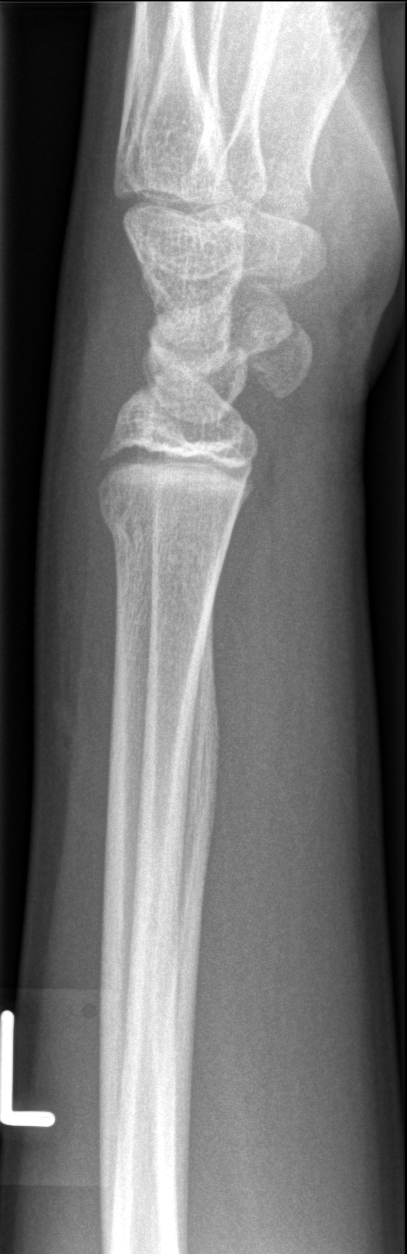
Left pediatric wrist radiograph | lateral | 12.2-year-old male | image size 407x1254
(coordinates are [x1, y1, x2, y2] in image pixels)
bone fracture: (left=96, top=492, right=237, bottom=568)
soft-tissue finding: 1 @ (left=33, top=242, right=142, bottom=667)
AO/OTA: 23r-M/2.1